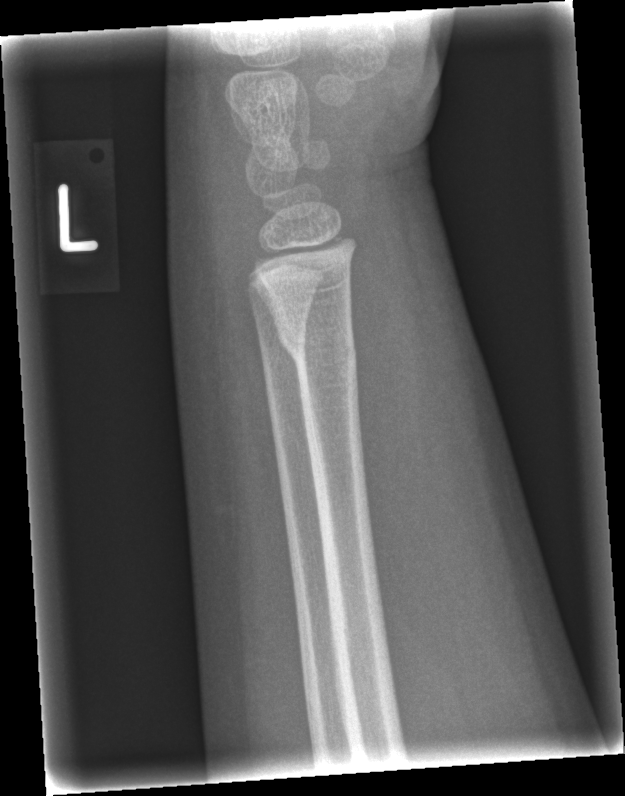 Lat projection | left plain radiograph of the wrist | 625 x 796 px.
Fx identified at <275,320>-<362,382>.